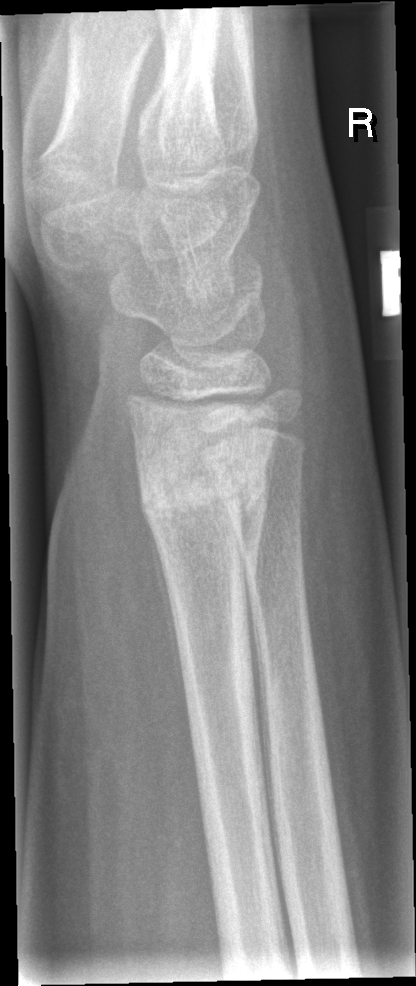 Lat; R wrist plain film; subsequent exam:
Bounding boxes in image-pixel xyxy.
Reduced bone mineral density.
Fracture identified at (left=135, top=454, right=275, bottom=534).
Periosteal new bone: (left=143, top=508, right=195, bottom=758) (left=235, top=437, right=276, bottom=696).